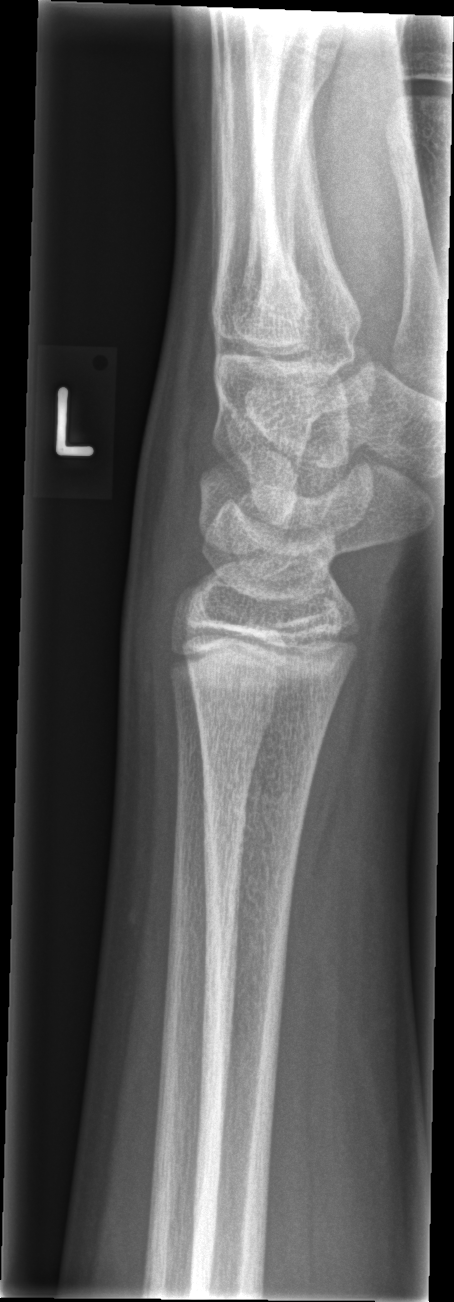

Lateral projection, L plain radiograph of the wrist, pediatric patient (male, age 14.6), index exam
{
  "_coords": "pixel coordinates, top-left origin, xyxy",
  "fracture": "none labeled",
  "boneanomaly": "1 @ (182, 633, 365, 693)"
}